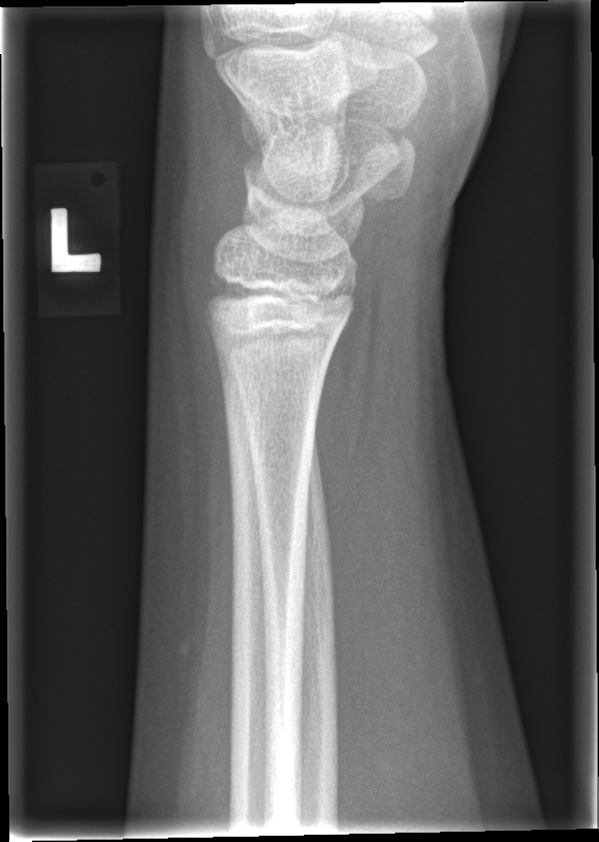
L wrist XR | lat | 86.3 mm image width:
- Fx: none.